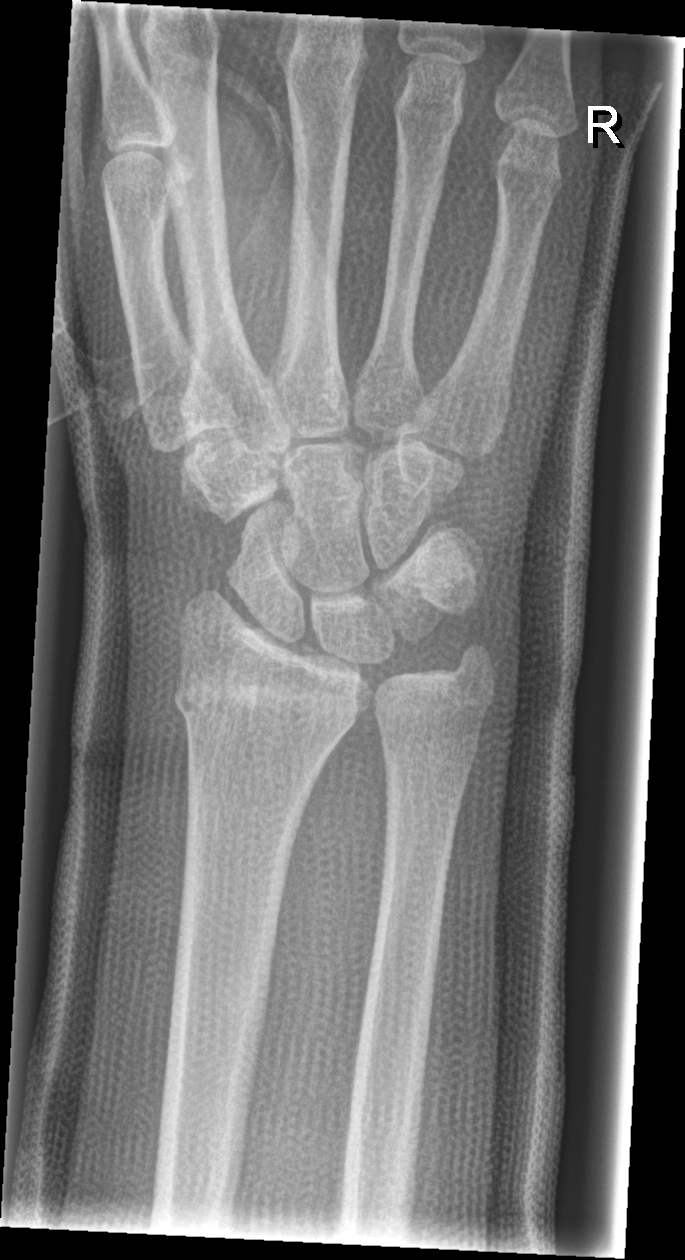
PA/AP; right wrist plain film; 16.4-year-old female; cast present —
Q: What is the AO/OTA classification?
A: Fracture classified AO/OTA 23r-M/3.1; 23u-E/7
Q: Any fracture seen?
A: One fracture at bbox(167, 669, 365, 746)